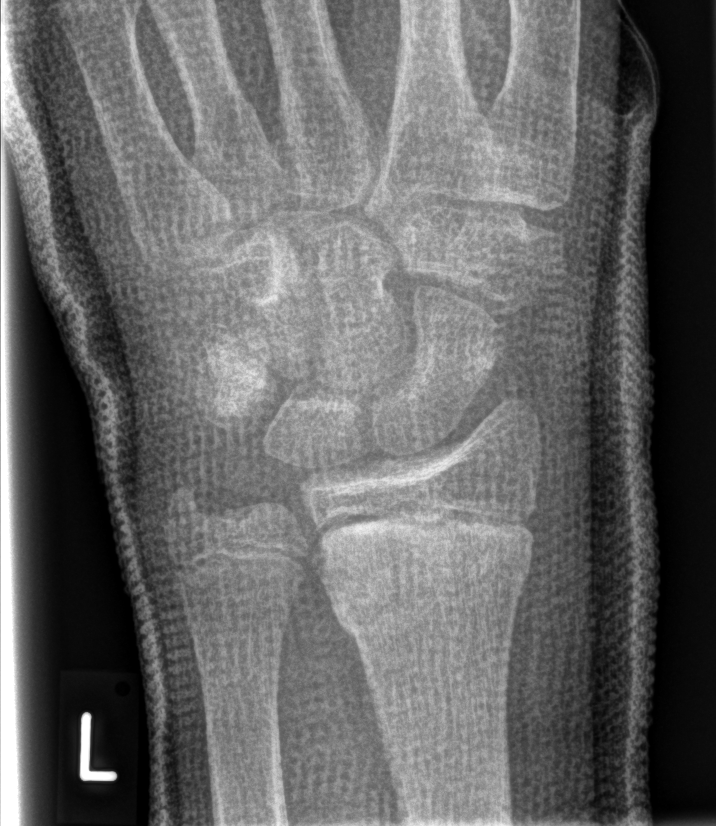
PA | left wrist X-ray | imaged through cast | 103.1 mm image width:
• Boxes as x1,y1,x2,y2 (top-left / bottom-right, pixel units).
• Two Fx at 312 519 538 649; 158 478 213 534.
• Fracture classified AO/OTA 23r-E/2.1; 23u-E/7.